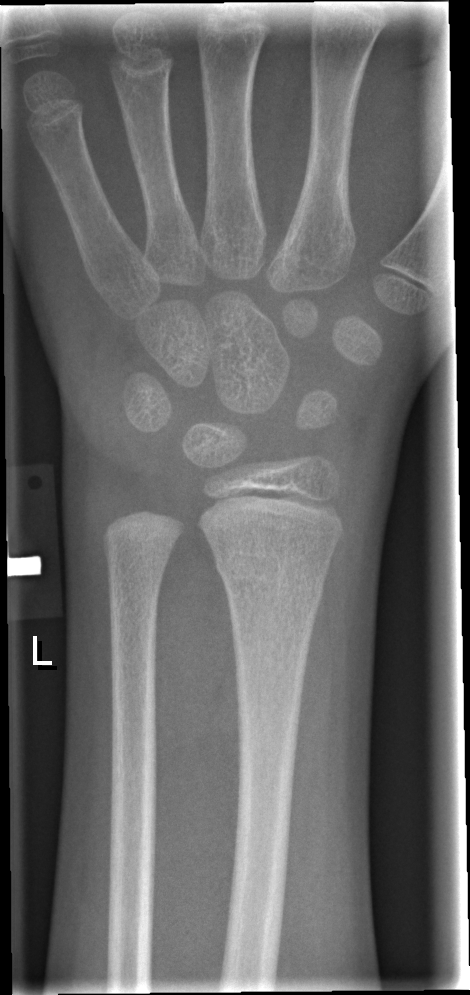
AP | Lt plain radiograph of the wrist | detector: Siemens | 470 by 995 pixels
FINDINGS: Bone fracture identified at (left=211, top=546, right=330, bottom=613).